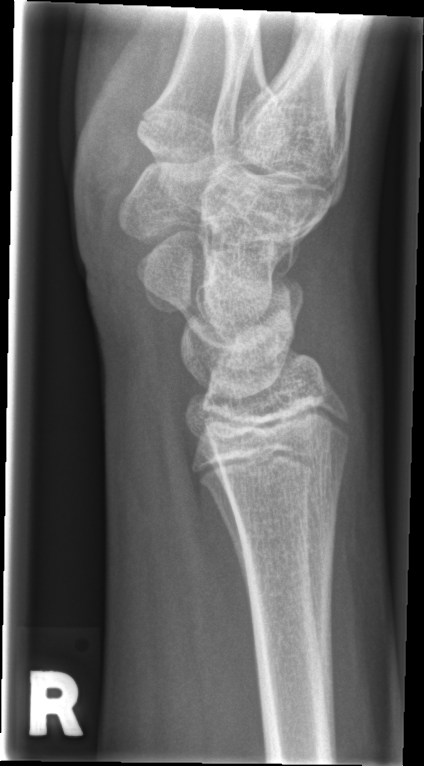

R pediatric wrist radiograph · lat projection · 13.5-year-old girl · index exam · image width 61.1 mm
No Fx annotated.